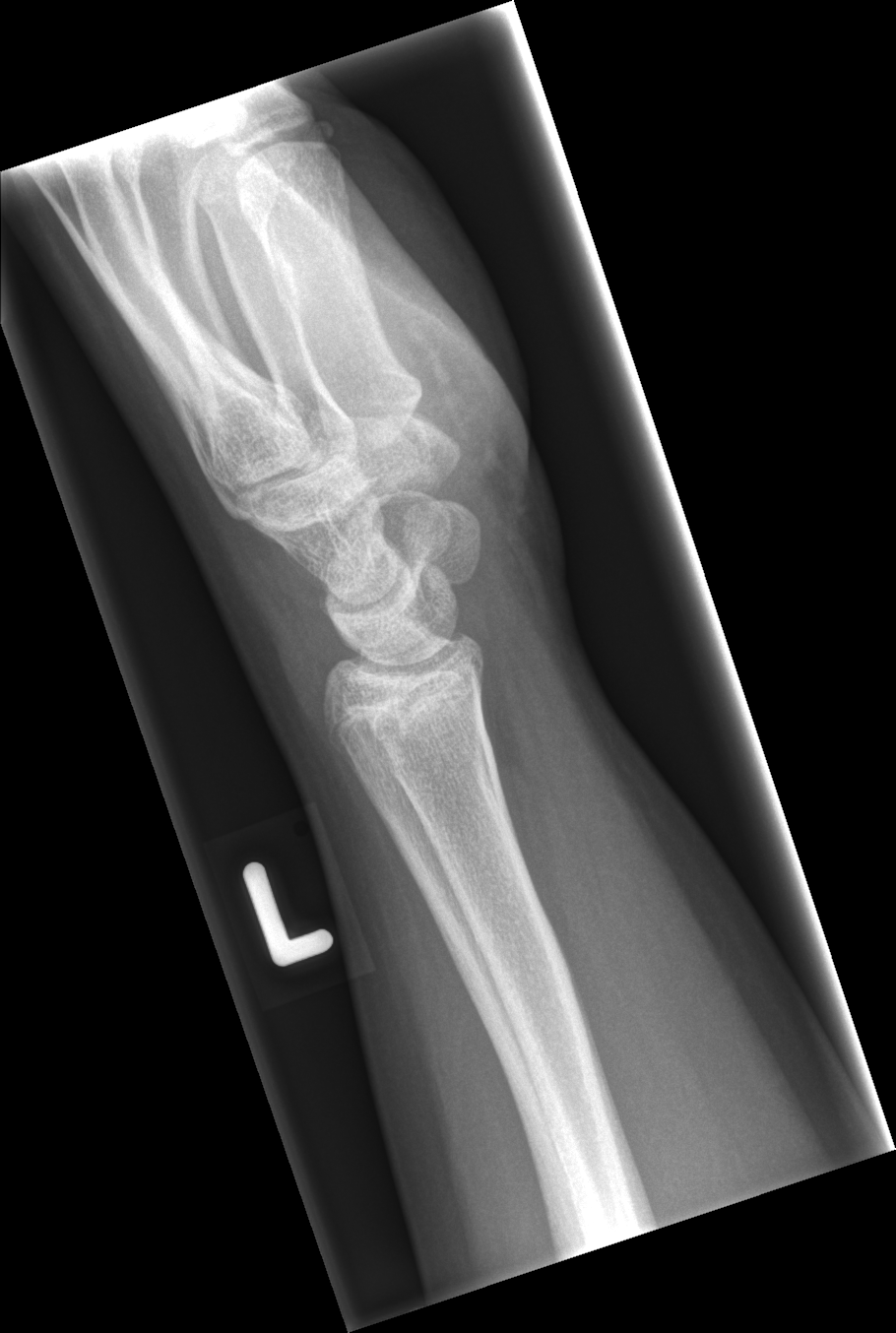
Lat projection | left wrist radiograph | initial study | image 131.0 mm wide:
* No Fx annotated.